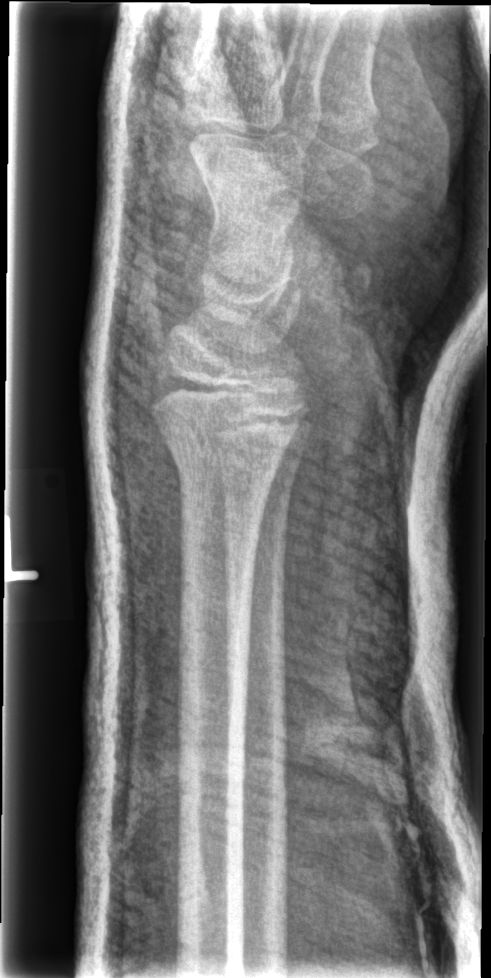 Lt wrist XR; lat view; subsequent exam; imaged through cast.
(bounding boxes in image-pixel xyxy)
Q: Locate any fractures.
A: Fx: 149 391 285 504
Q: What is the AO/OTA classification?
A: AO code 23r-M/3.1; 23u-E/7